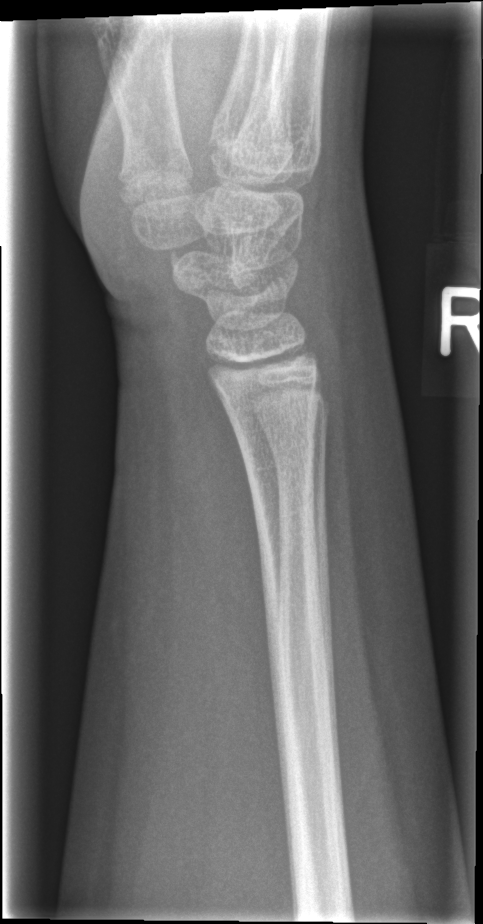

R wrist plain film · lat · 8.8y F · image width 69.6 mm —
{
  "fracture": "none labeled"
}